Lt pediatric wrist radiograph, PA view, index exam
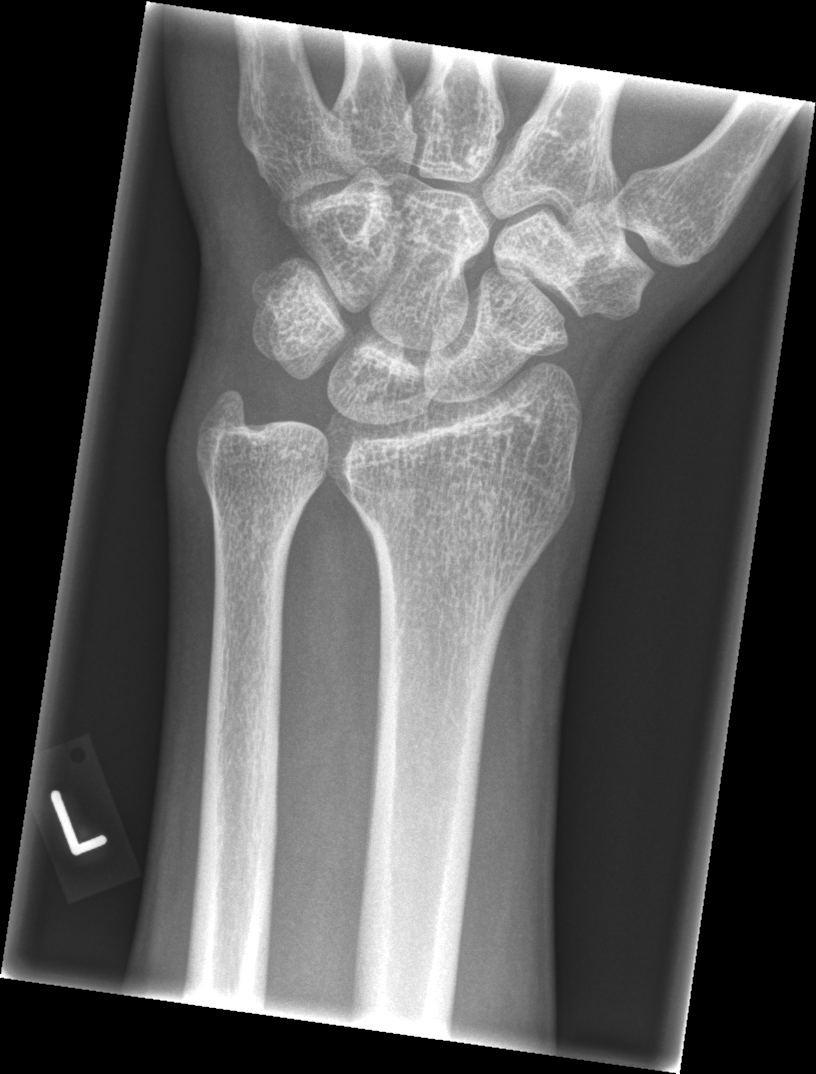

Fracture: none labeled.